Lat, left wrist radiograph, presentation radiograph 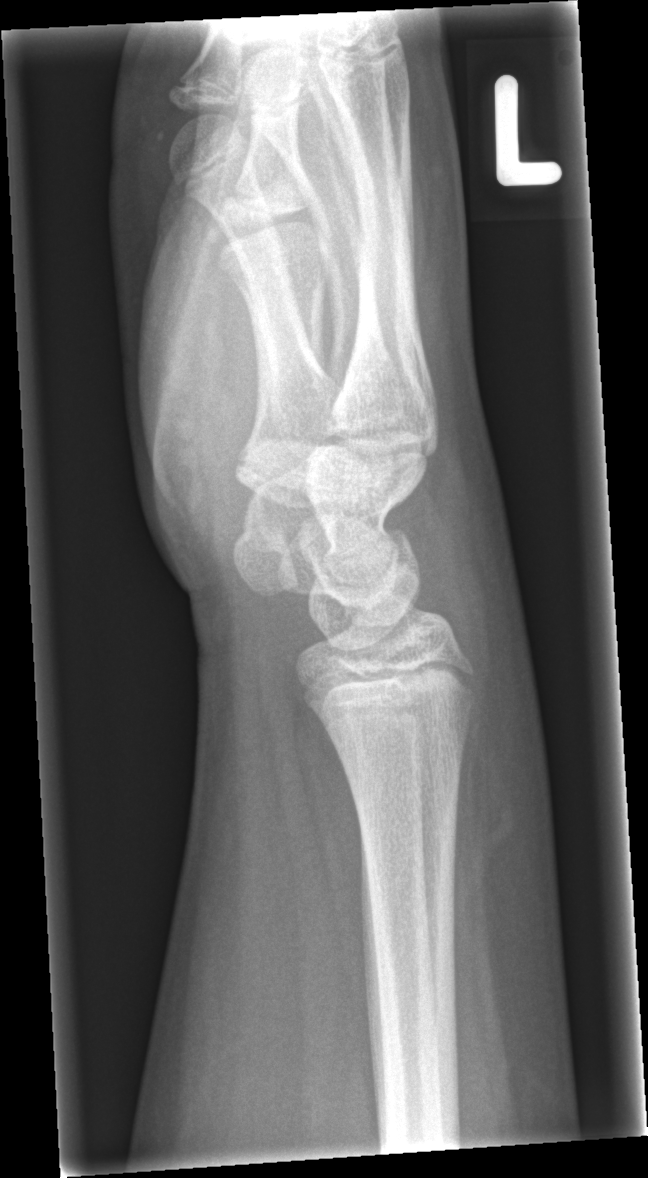 FINDINGS: No fracture bounding box.